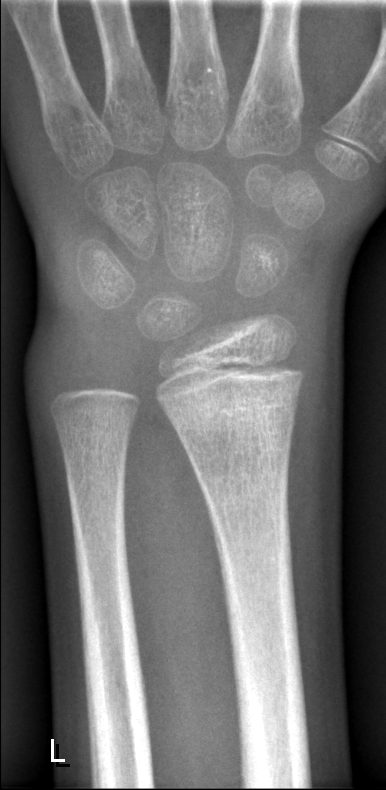
Left wrist plain film · PA/AP · pediatric patient (boy, age 7.9) · Siemens —
- AO/OTA classification: 23r-M/2.1.
- Decreased bone density (osteopenia).
- Fx — 155 382 302 444.